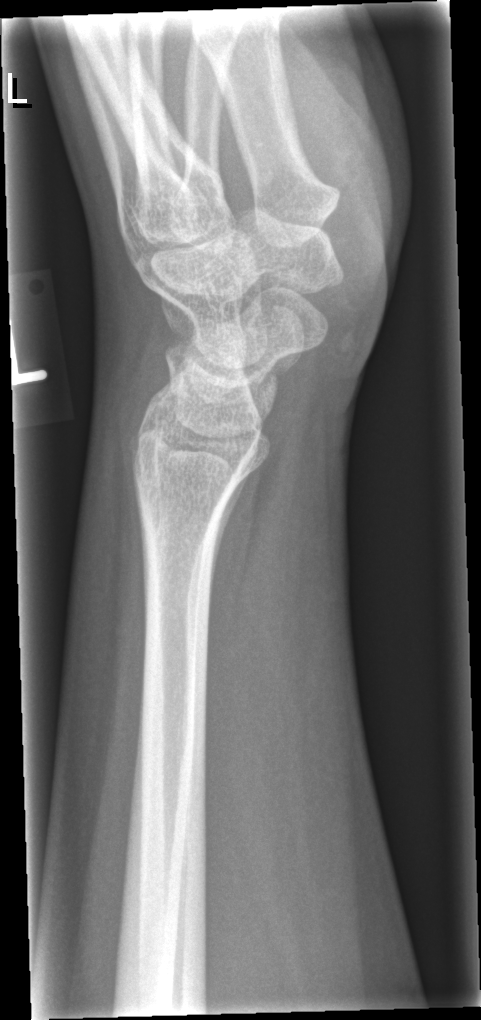 L wrist plain film · lateral projection · 16.6y F · image size 481x1020.
- No fracture annotation.